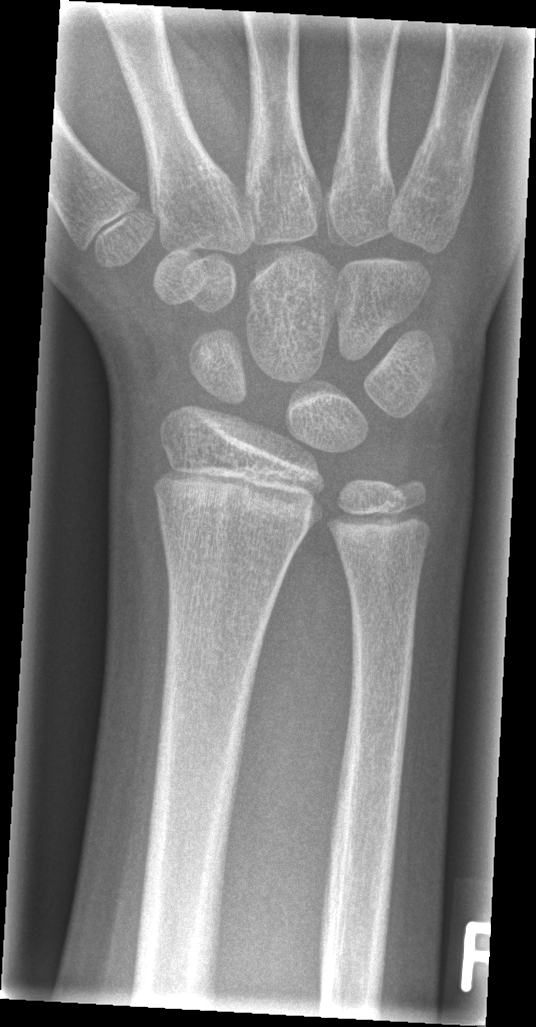 AP view, R pediatric wrist radiograph, presentation radiograph —
Findings: No fracture annotation.